AP projection; Rt wrist X-ray; cast present —

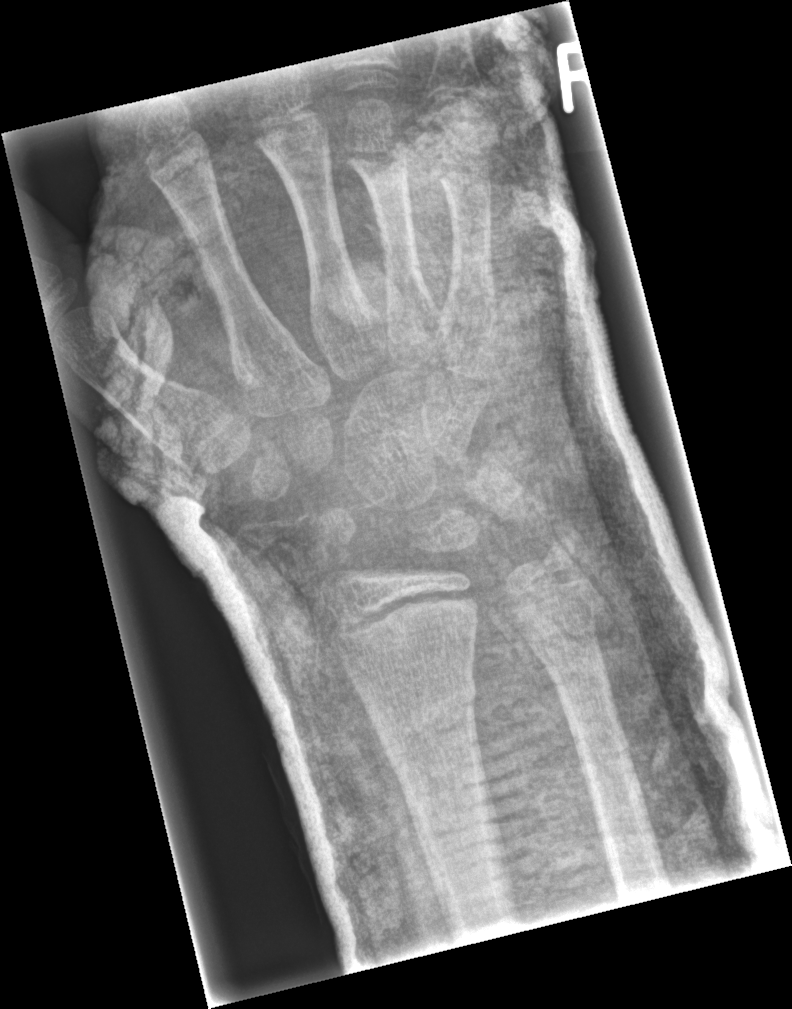 One fracture at 366,671,482,763.
Fracture classified AO/OTA 23r-M/3.1.